AP; R pediatric wrist radiograph; presentation radiograph.

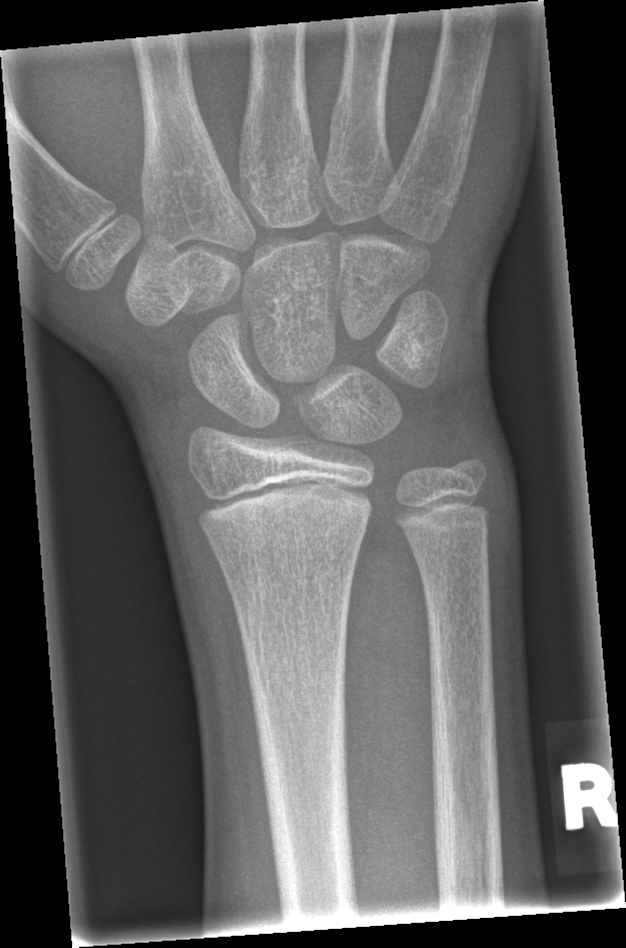 AO/OTA classification: 23r-M/2.1. Fx: present but not clearly seen in this view.